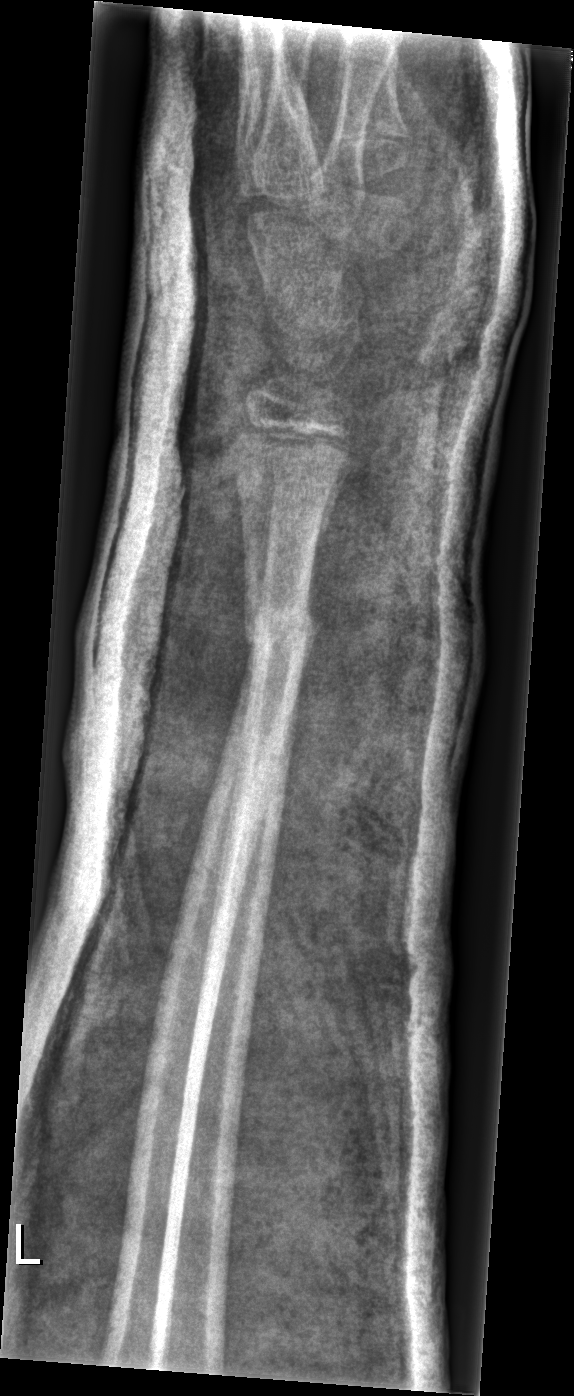 Lat projection · Lt pediatric wrist radiograph · image size 574x1396
(boxes as x1,y1,x2,y2 (top-left / bottom-right, pixel units))
fracture: [238, 602, 322, 664]